Lat, right wrist pediatric wrist radiograph, boy, 16.2 yo, index exam — 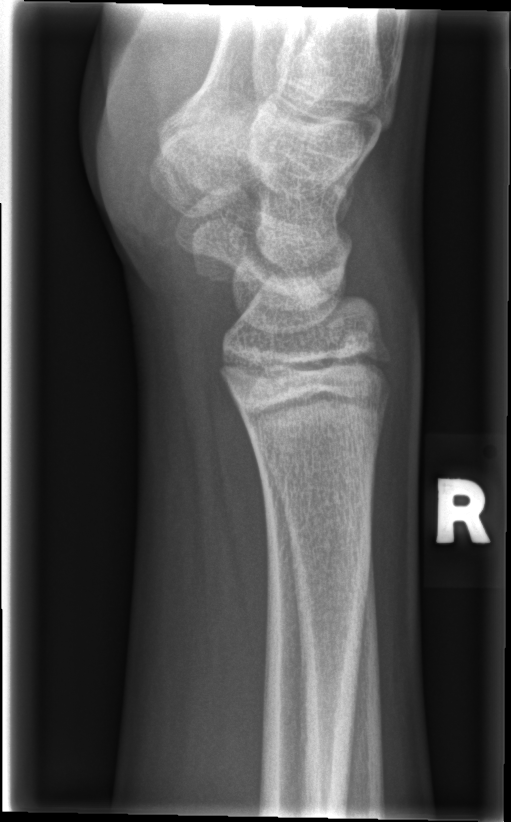
FINDINGS: Fx: none.